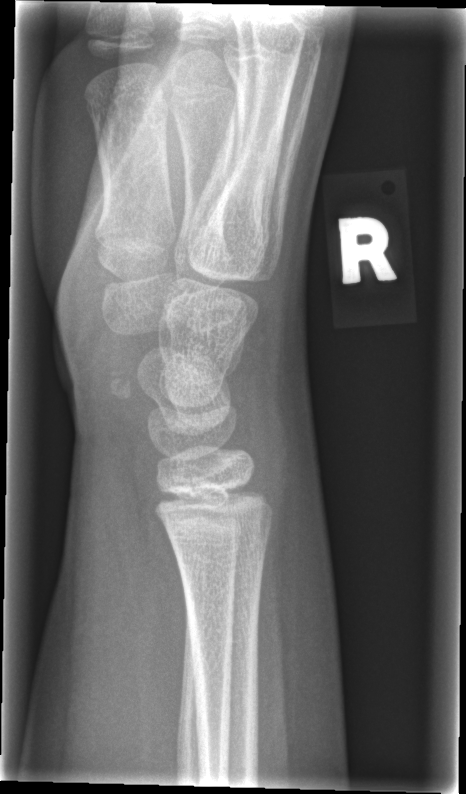

Lateral; right wrist plain film; 6.5-year-old female; index exam —
bone fracture = none labeled